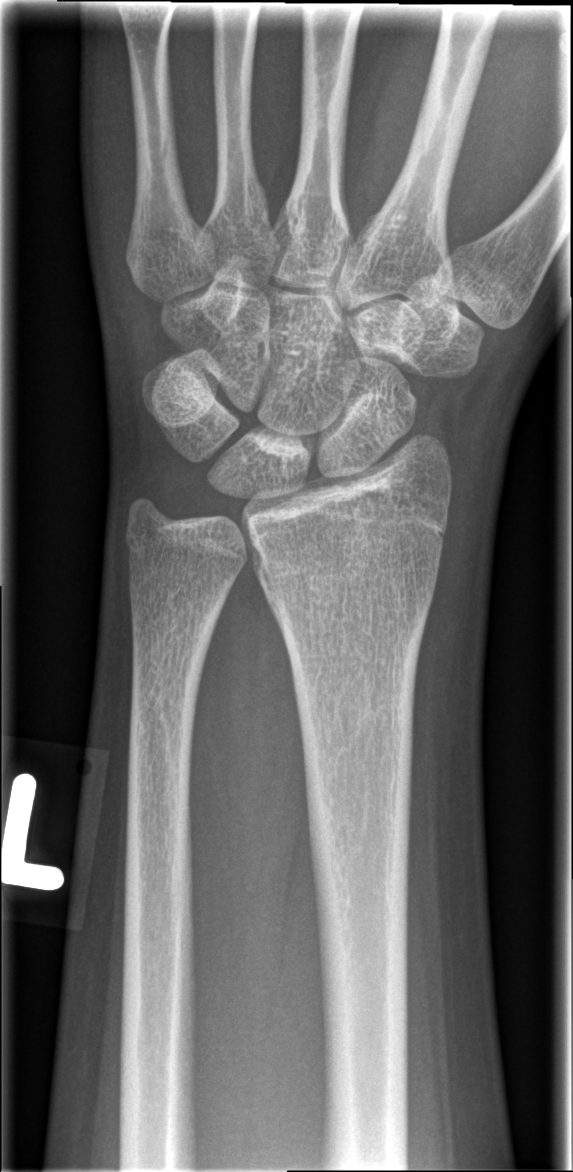

Left pediatric wrist radiograph · PA · age 17.5 y, girl · follow-up:
Fracture present, but no bounding box because it is not clearly seen in this view.